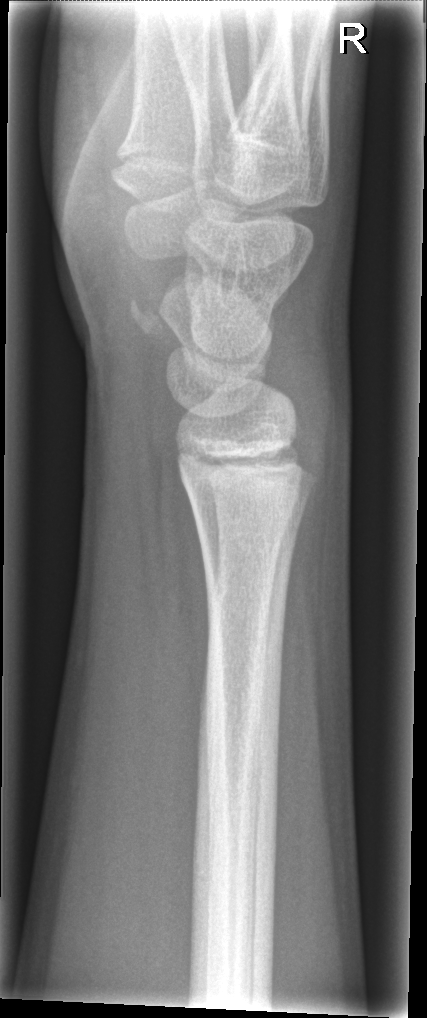

Lateral; right wrist radiograph; age 10.4 y, boy; image width 61.5 mm; image size 427x1018
• No fracture labeled.